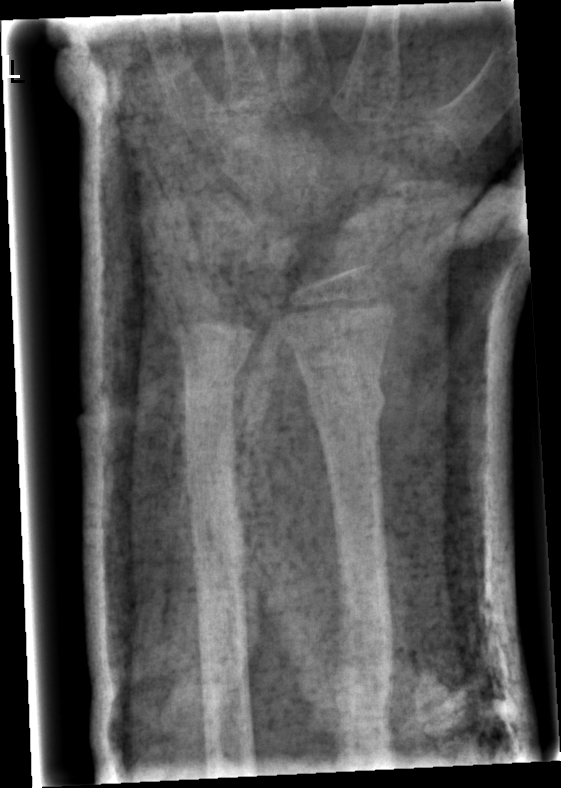 L wrist XR, PA projection, female, 2.8 yo, in cast, 80.8 mm image width
FINDINGS — Fracture classified AO/OTA 23-M/2.1. Fx: (left=303, top=373, right=390, bottom=430), (left=178, top=344, right=253, bottom=402).